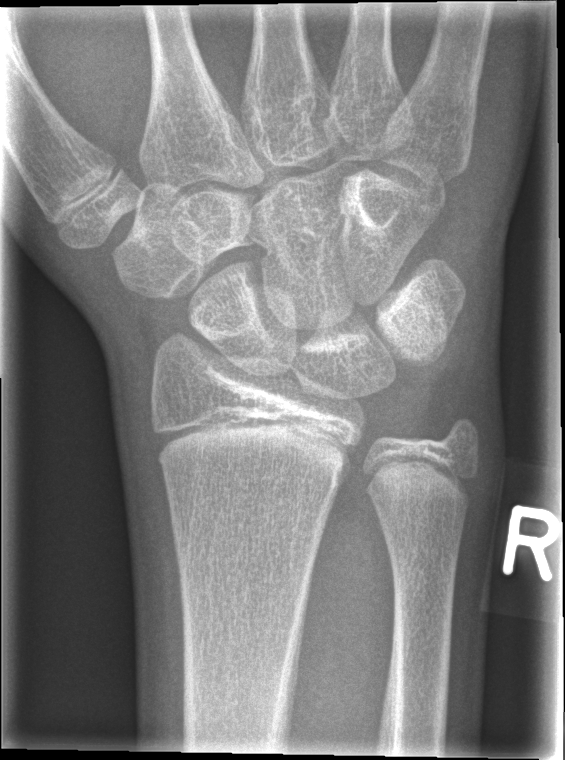 AP · right wrist radiograph · 11.5-year-old female · Siemens.
Fx: none.